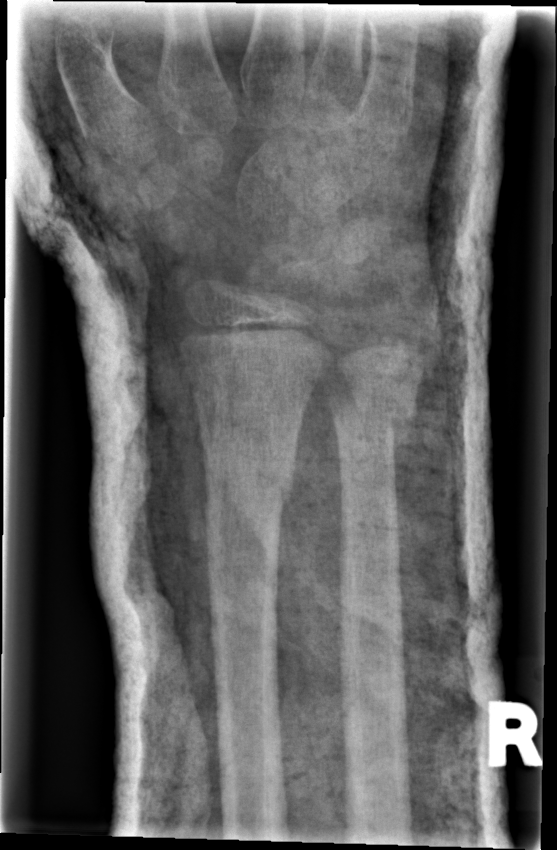

Posteroanterior view · right wrist plain film · 6.2-year-old female · acquired on Siemens · 557x850
Bounding boxes in image-pixel xyxy.
Bone fracture: [x1=199, y1=434, x2=297, y2=514], [x1=323, y1=374, x2=419, y2=453].